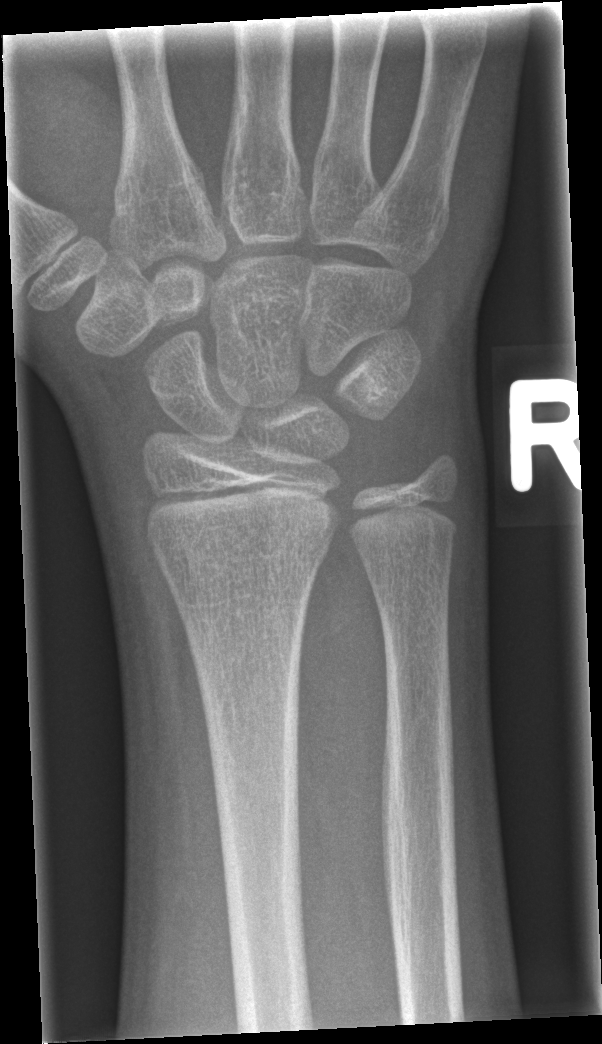 PA · right wrist XR · pediatric patient (boy, age 12.4) —
AO classification: 23r-M/2.1
fracture: present but not clearly seen in this view